AP view, left wrist plain radiograph of the wrist, Siemens: 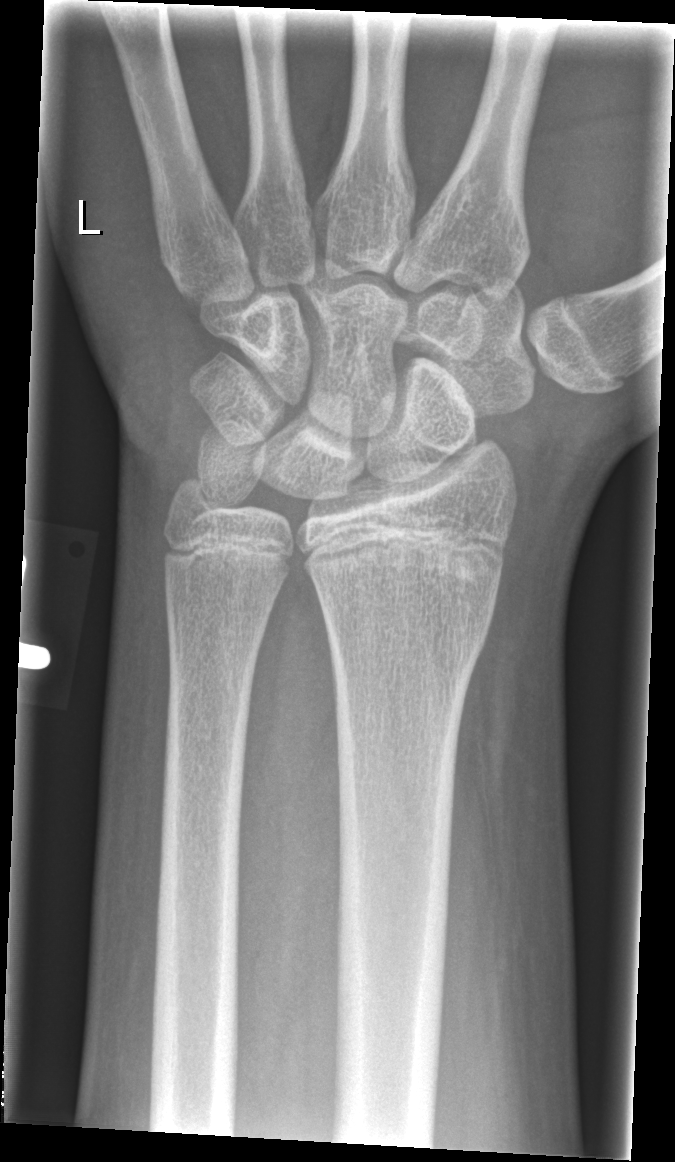 - No fracture bounding box.